Lateral view | Lt wrist XR | male, 6.9 yo.

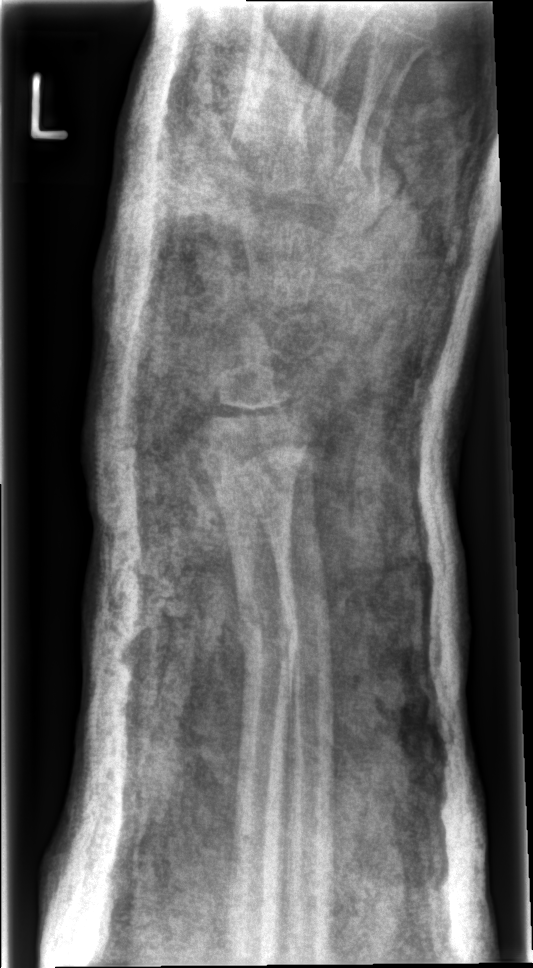 Bounding boxes in image-pixel xyxy.
AO code 23-M/3.1.
Fx — (left=233, top=589, right=313, bottom=664).